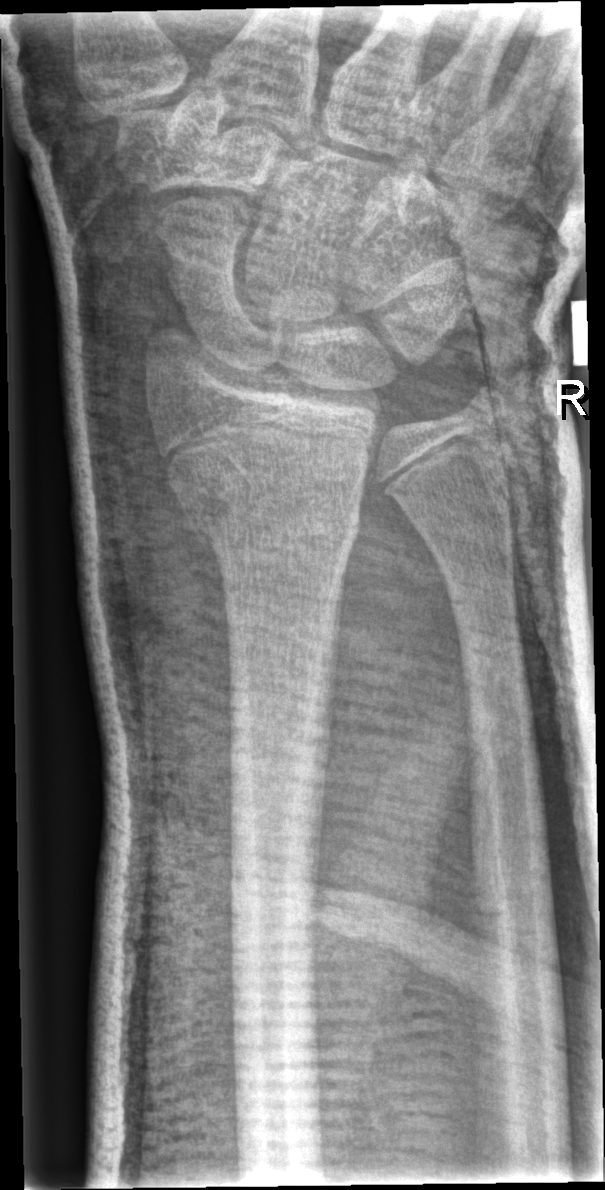
Right wrist radiograph | AP view | cast in situ | image size 605x1190:
Coordinates are [x1, y1, x2, y2] in image pixels. One fracture at <170,471>-<365,560>.